Lateral; L plain radiograph of the wrist; 14.2-year-old boy. 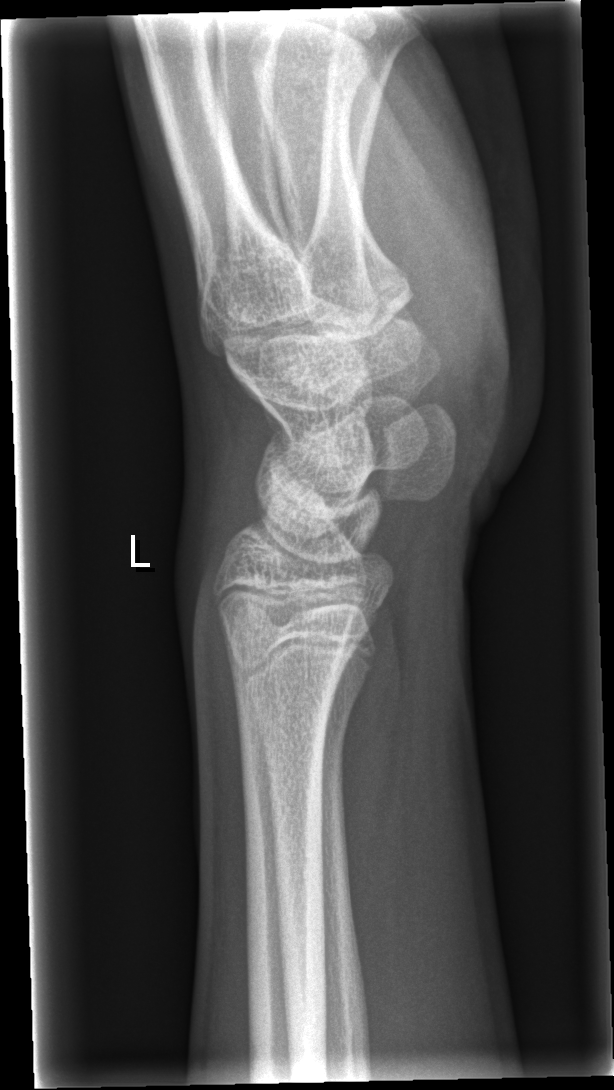 Q: Is there a fracture?
A: No Fx annotated